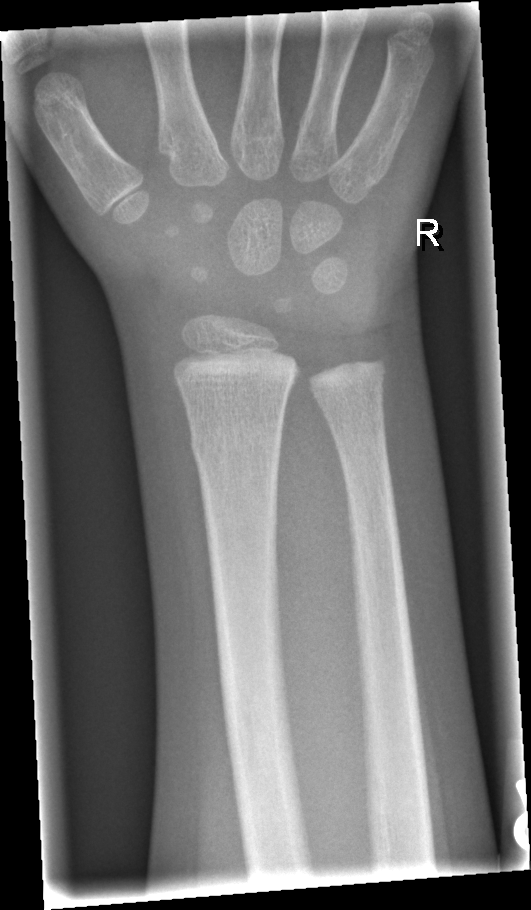
PA projection · R wrist XR · age 4.3 y, girl:
FINDINGS: AO/OTA classification: 23r-M/2.1. One fracture at <188,423>-<283,463>.